PA/AP · left wrist plain film —

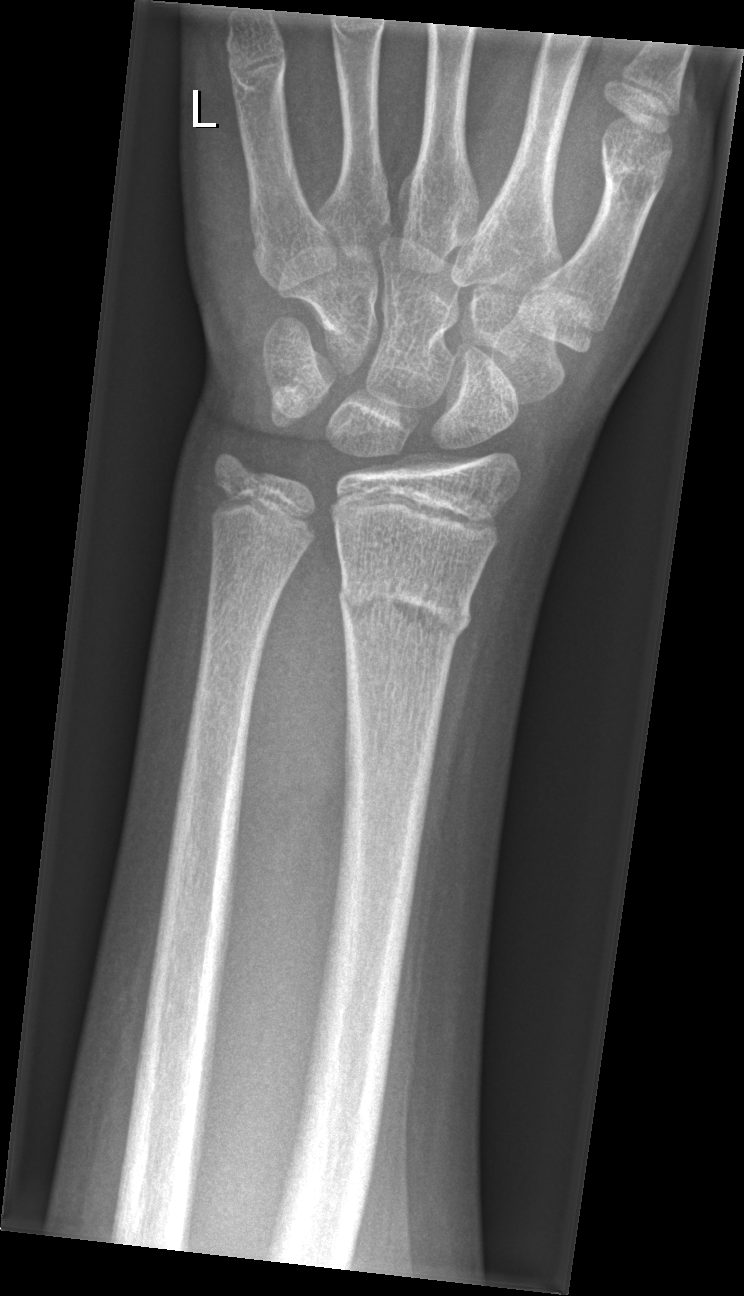

- Fracture classified AO/OTA 23-M/3.1; 23u-E/7.
- Fracture: bbox(335, 565, 477, 648).